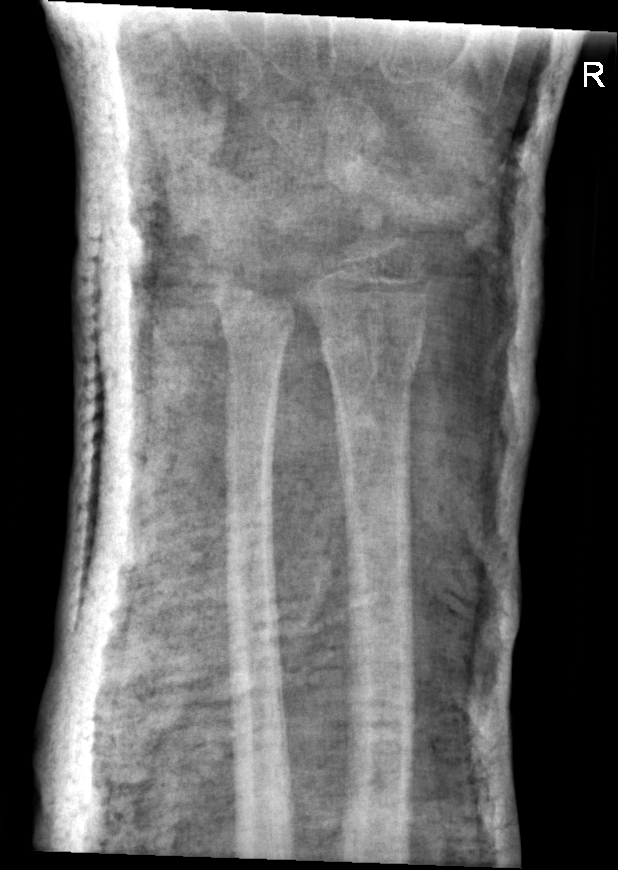

R wrist XR | frontal view | 6.1-year-old boy | subsequent exam | cast in situ —
Boxes as x1,y1,x2,y2 (top-left / bottom-right, pixel units). Bone fractures — (left=316, top=320, right=426, bottom=387); (left=217, top=303, right=299, bottom=348).